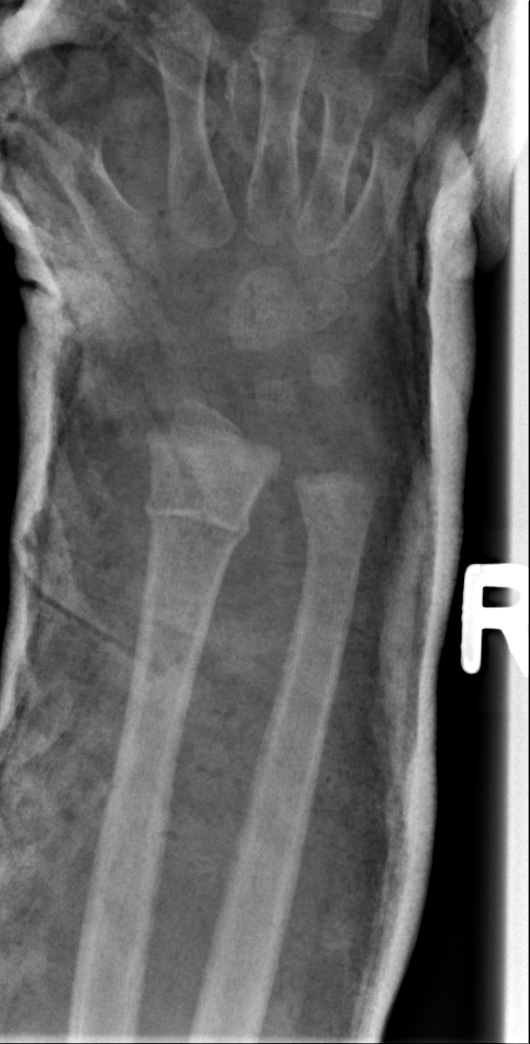 Right wrist X-ray, PA, male, 2.3 yo, subsequent exam, cast present, detector: Siemens, 530 by 1044 pixels
Fx — 139,485,256,549
  300,520,369,573.